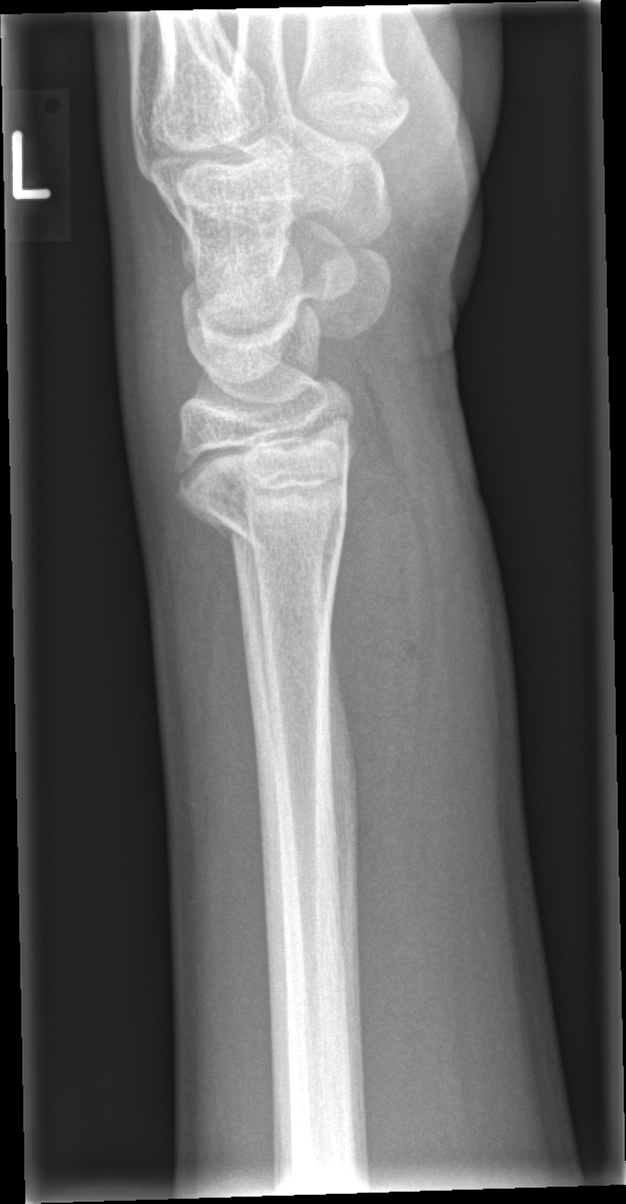 Lat projection | L wrist XR | acquired on Siemens —
One fracture at (left=196, top=467, right=351, bottom=577). Fracture classified AO/OTA 23r-M/2.1; 23u-E/7. One pronator sign at (left=329, top=424, right=429, bottom=953).